Lateral projection; L plain radiograph of the wrist; 72.4 mm image width; image size 503x1168
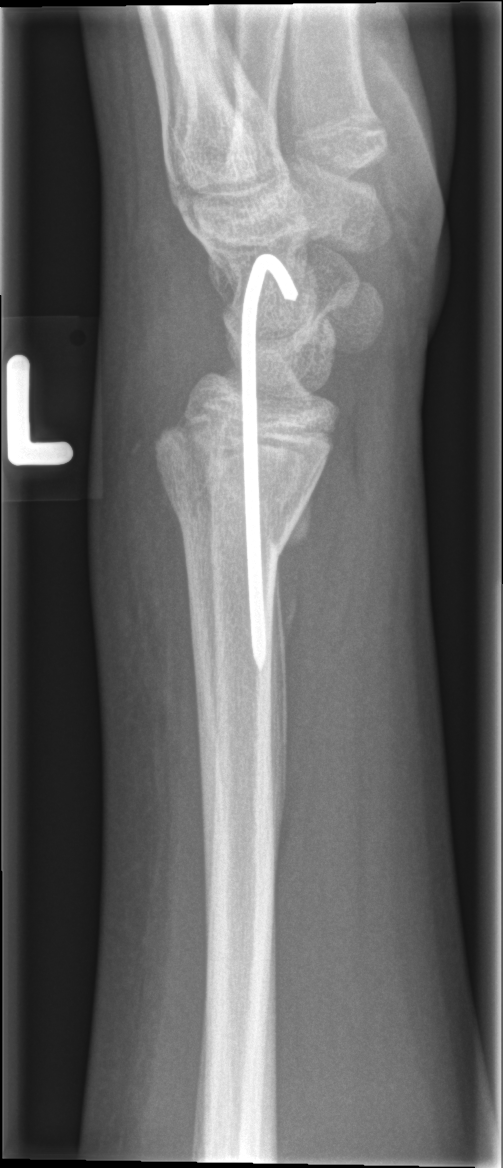

- Bounding boxes in image-pixel xyxy.
- Metallic implant: <239,260>-<296,667>.
- Periosteal new bone identified at <274,487>-<314,651>.
- Fracture classified AO/OTA 23r-E/2.1; 23u-M/2.1.
- One bone fracture at <150,412>-<333,565>.